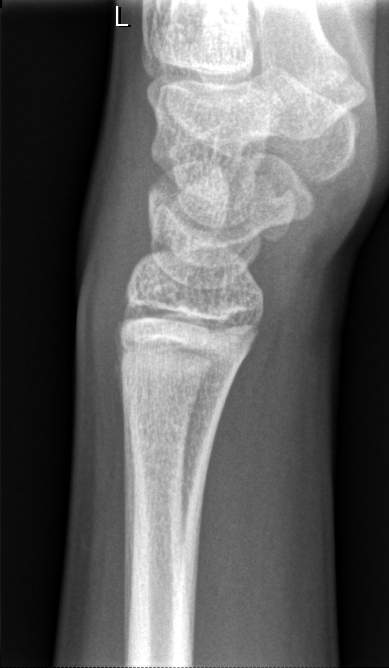

Lateral; left wrist XR; male, 13.5 yo.
Fracture: none labeled